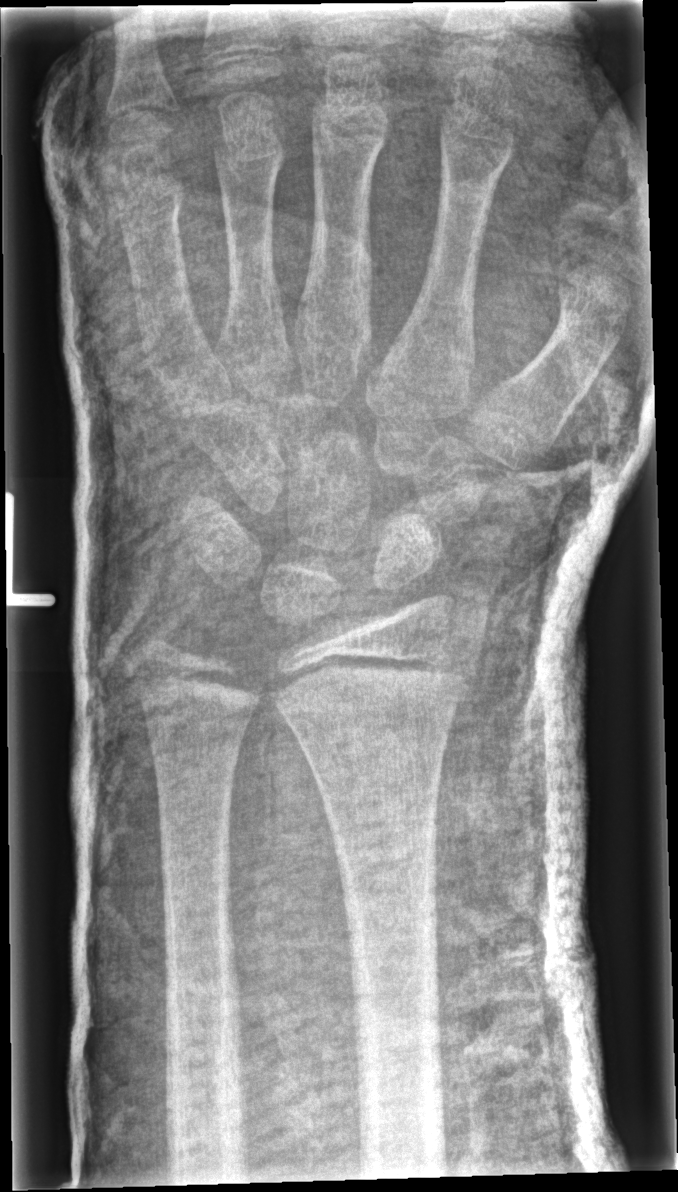 PA/AP projection, L plain radiograph of the wrist, 9.7y M, subsequent exam, in cast, 678x1192
ao: 23r-E/2.1
fracture: present but not clearly seen in this view